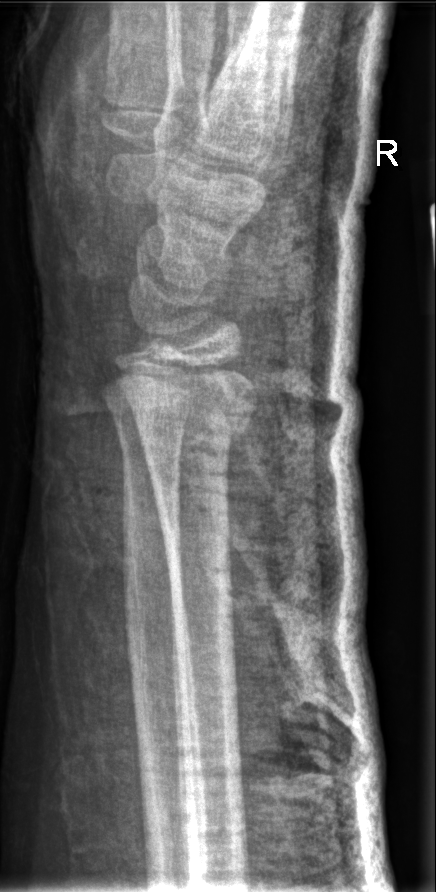

Lateral view, right wrist XR, pediatric patient (female, age 8.8)
AO code 23r-M/3.1. Fx identified at [x1=124, y1=387, x2=260, y2=449].